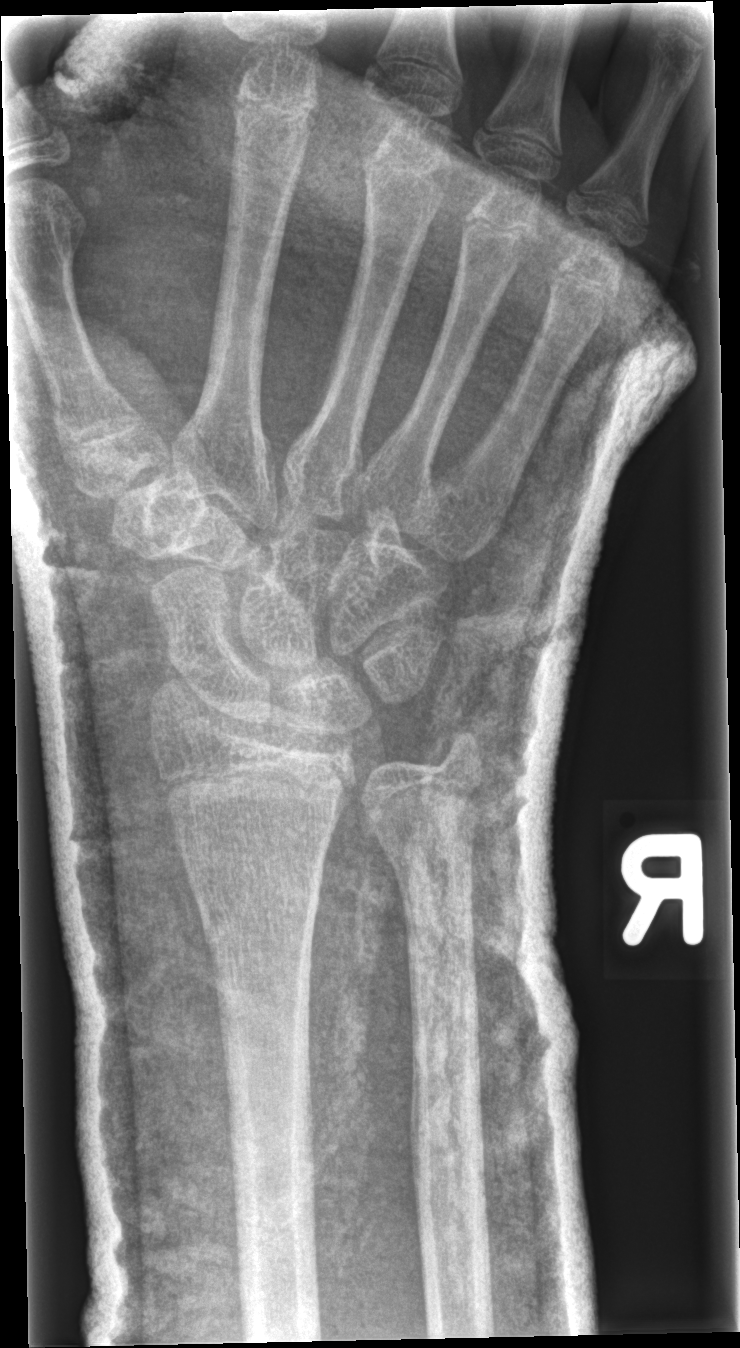 Rt wrist X-ray · PA · 17.1-year-old male · cast in situ · image width 106.6 mm
fracture: present but not clearly seen in this view